Rt wrist plain film; posteroanterior projection; age 12.6 y, female — 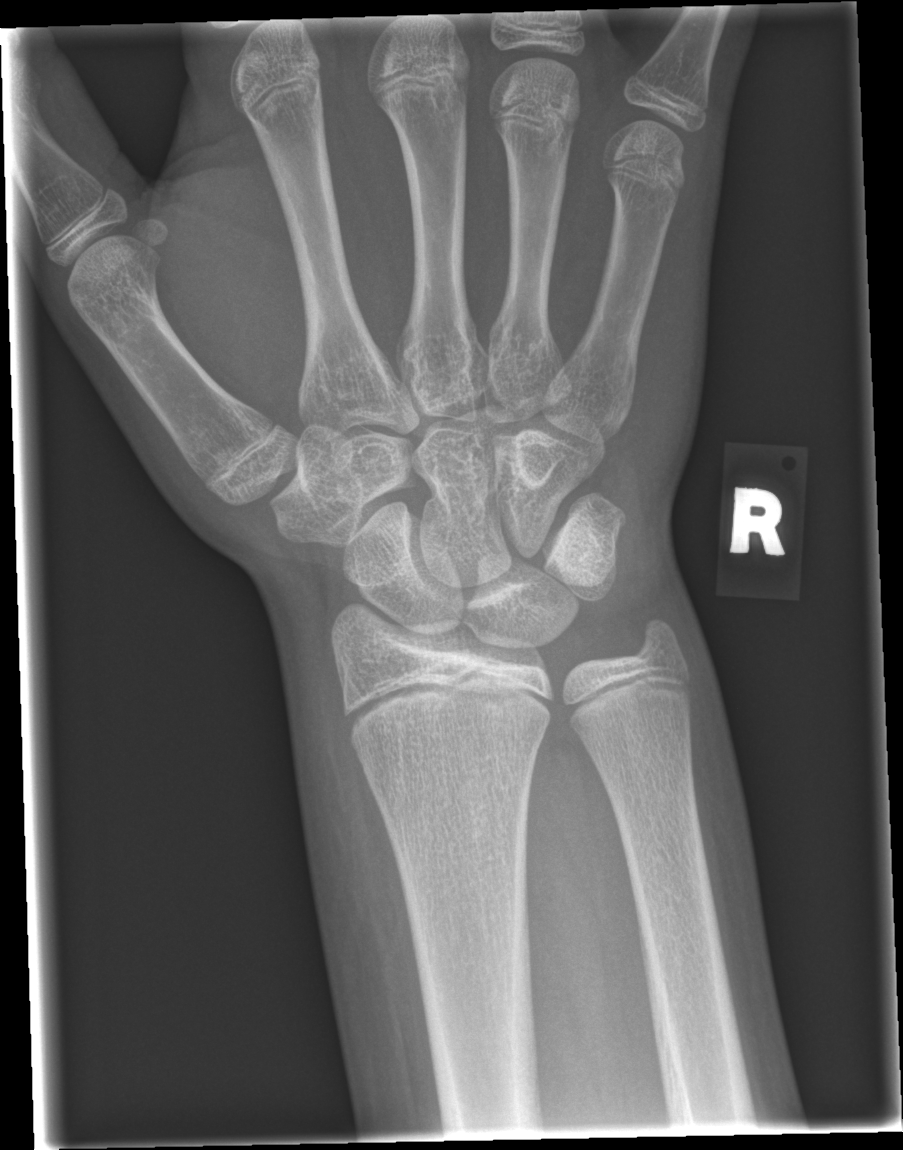

Fx: none labeled